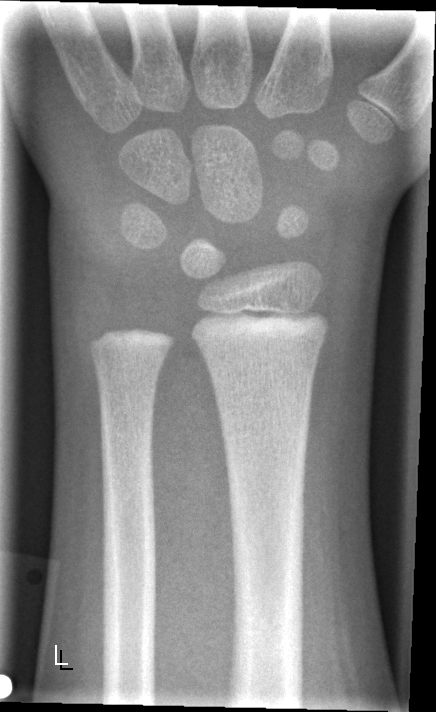 Left wrist X-ray · AP projection · 3.9y F
No Fx annotated.